Frontal; R wrist radiograph; girl, 9 yo; presentation radiograph —

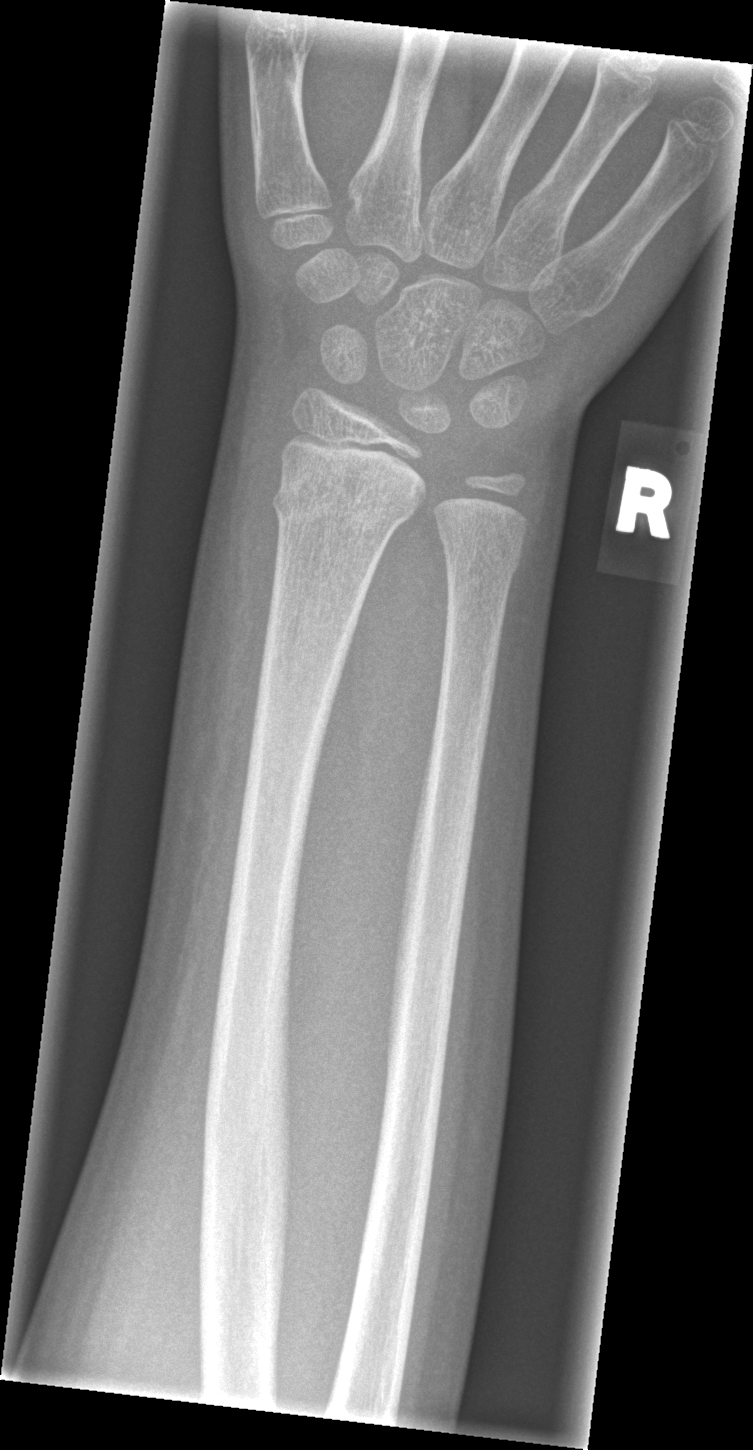

(boxes as x1,y1,x2,y2 (top-left / bottom-right, pixel units))
Fracture = 2 @ (left=269, top=468, right=420, bottom=534) (left=439, top=537, right=526, bottom=583)